Lt pediatric wrist radiograph, posteroanterior projection, age 12.1 y, male, cast in situ.
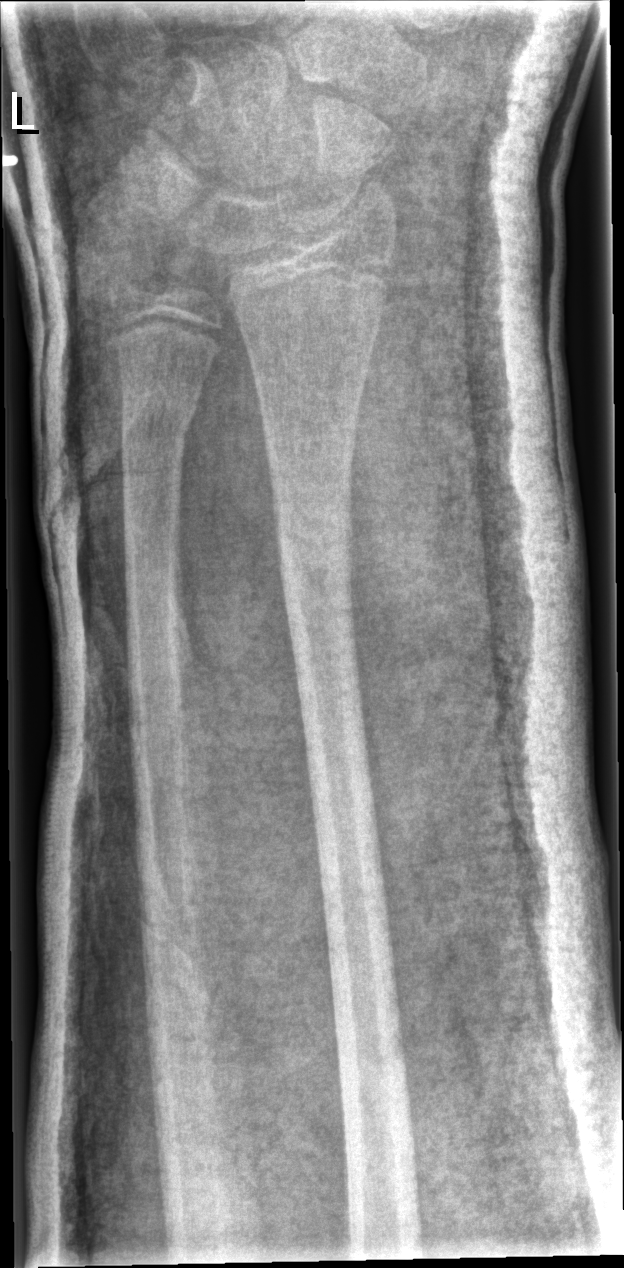 Two fractures at <273,503>-<362,628> <119,392>-<200,448>.